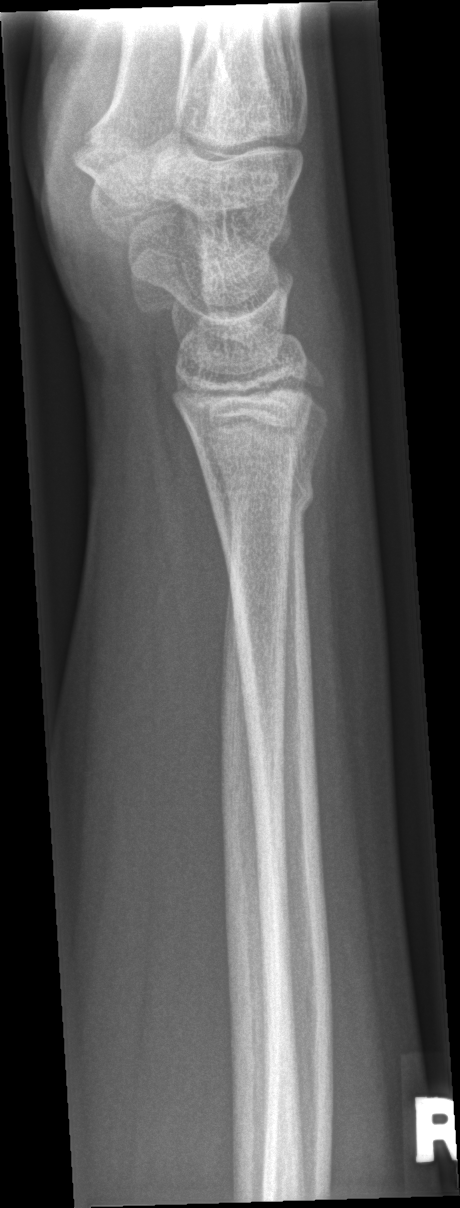
Right wrist X-ray · lat projection · age 11.5 y, girl.
Boxes as x1,y1,x2,y2 (top-left / bottom-right, pixel units). Fracture classified AO/OTA 23r-M/2.1. Bone fracture — bbox(201, 464, 322, 530).